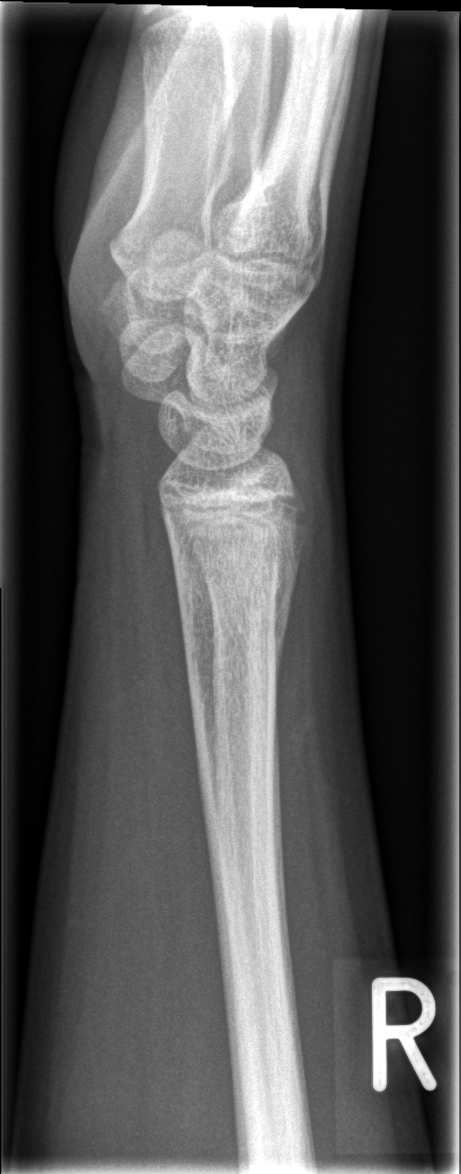
Right wrist plain film | lat | presentation radiograph —
periostealreaction: 277,519,303,657
fracture: 1 @ 167,487,316,661
ao: 23r-M/2.1